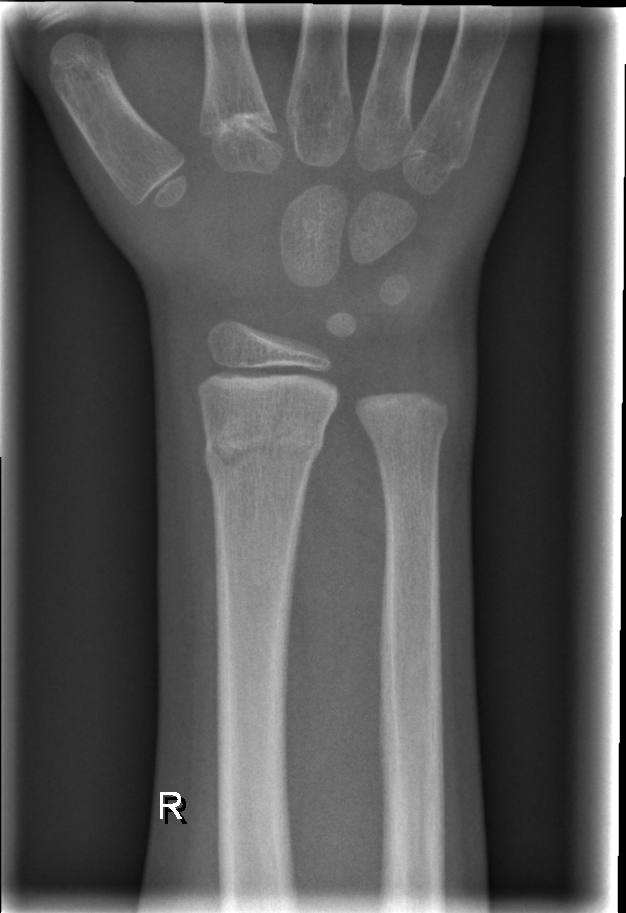
R pediatric wrist radiograph; PA view; age 7.1 y, male; index exam.
AO code 23-M/2.1.
Bone fracture: [202, 410, 327, 477] [359, 410, 451, 456].